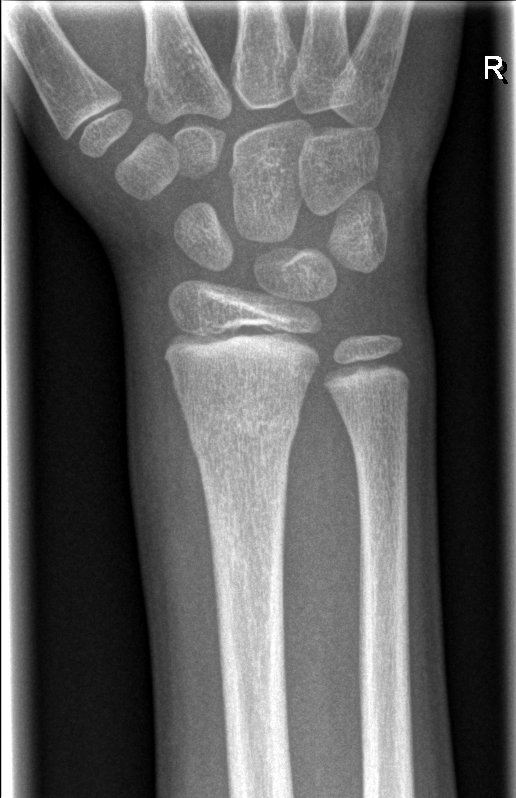
PA/AP view | R wrist plain film —
Pixel coordinates, top-left origin, xyxy.
Soft-tissue finding — [120, 337, 218, 703].
Bone fracture — [177, 391, 303, 461].
AO/OTA classification: 23r-M/3.1.